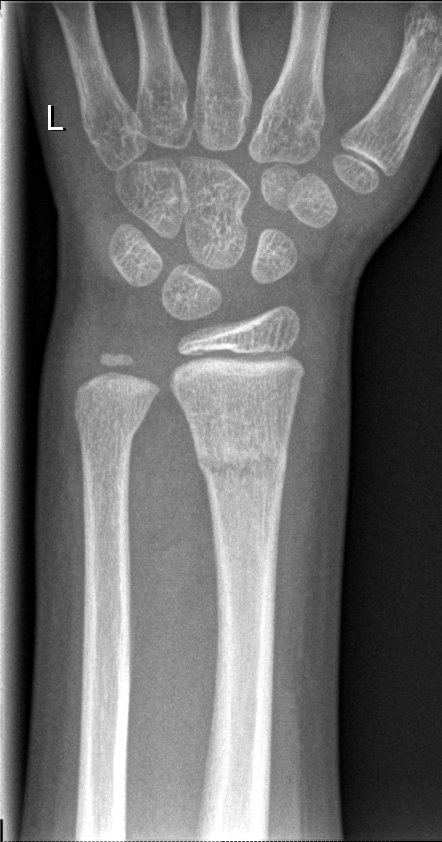 AP projection; left wrist plain film; 7-year-old female; 442 by 842 pixels —
Boxes as x1,y1,x2,y2 (top-left / bottom-right, pixel units). AO/OTA classification: 23r-M/3.1; 23u-M/2.1. Two Fx at 191 428 292 487 | 70 394 153 451.